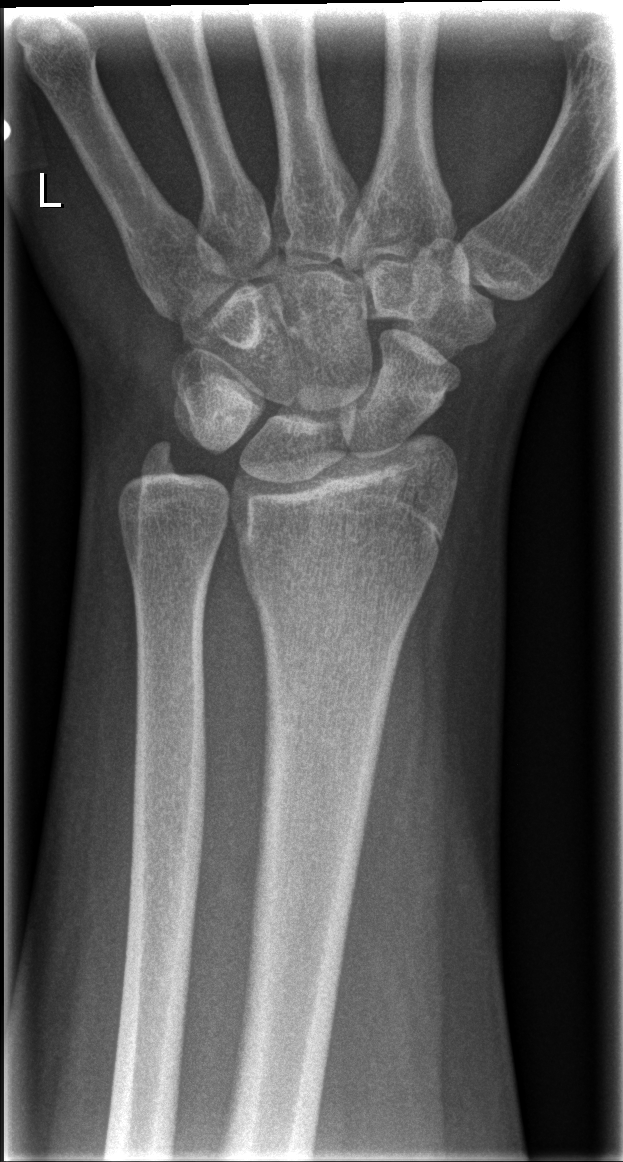
PA/AP | left wrist plain film
No fracture bounding box.